Right wrist radiograph, lat view 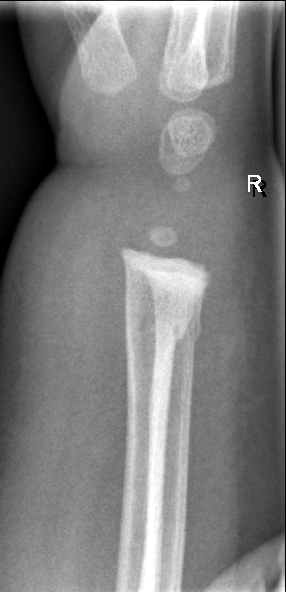
Two fractures at (left=123, top=307, right=190, bottom=353); (left=153, top=315, right=204, bottom=346).